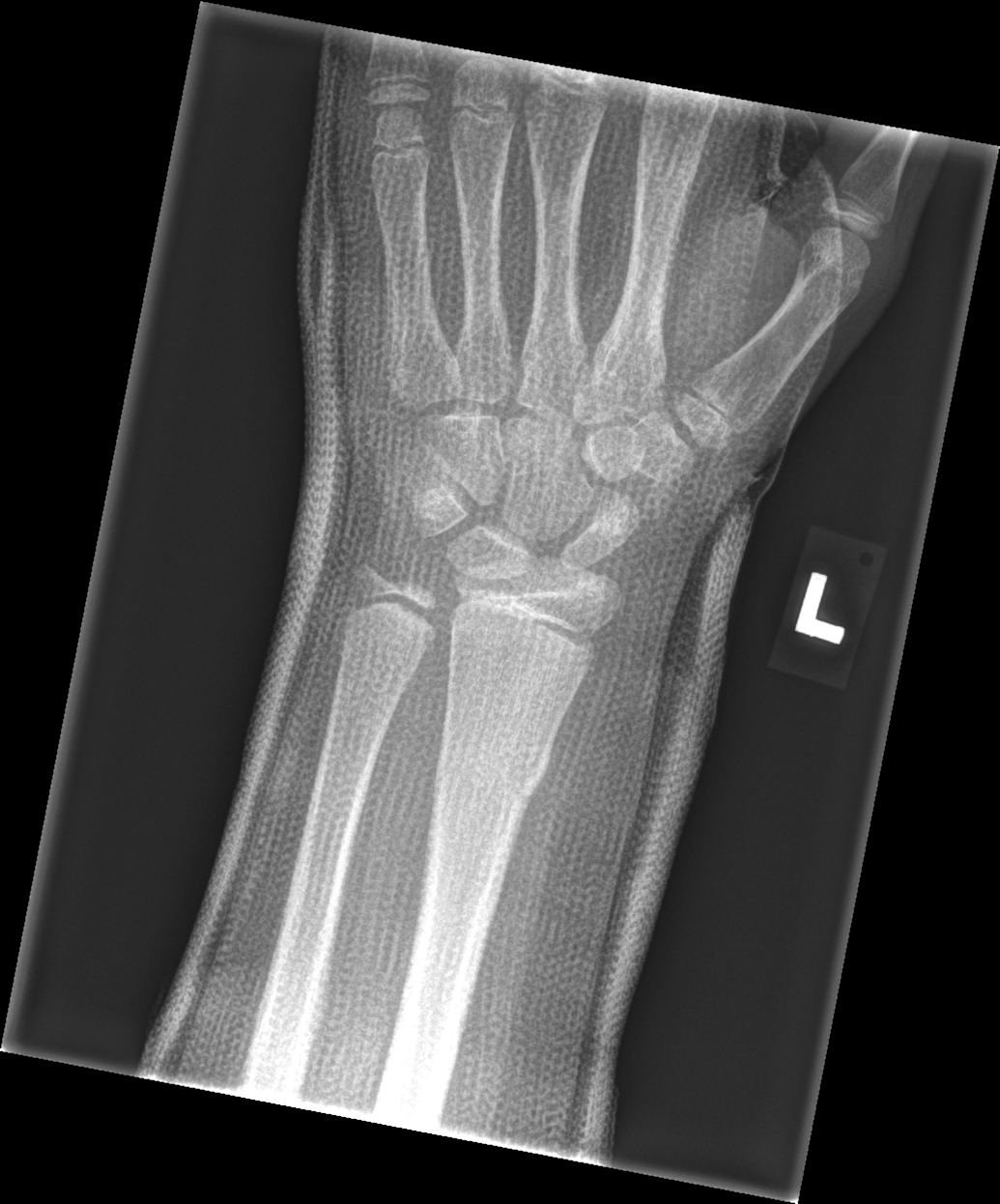

AP; L plain radiograph of the wrist; pediatric patient (female, age 11.4); cast present.
Q: Fracture present?
A: Fx: 427 733 556 822